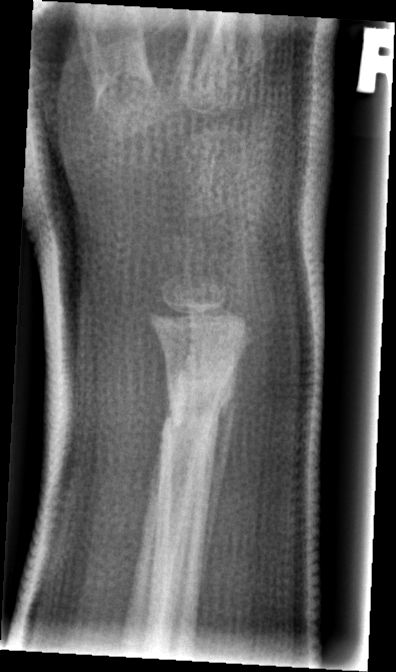 Lat projection | Rt wrist radiograph:
Fx: <159,369>-<238,437>. Periosteal reaction: <195,338>-<249,613>. AO/OTA classification: 23r-M/3.1; 23u-M/2.1.